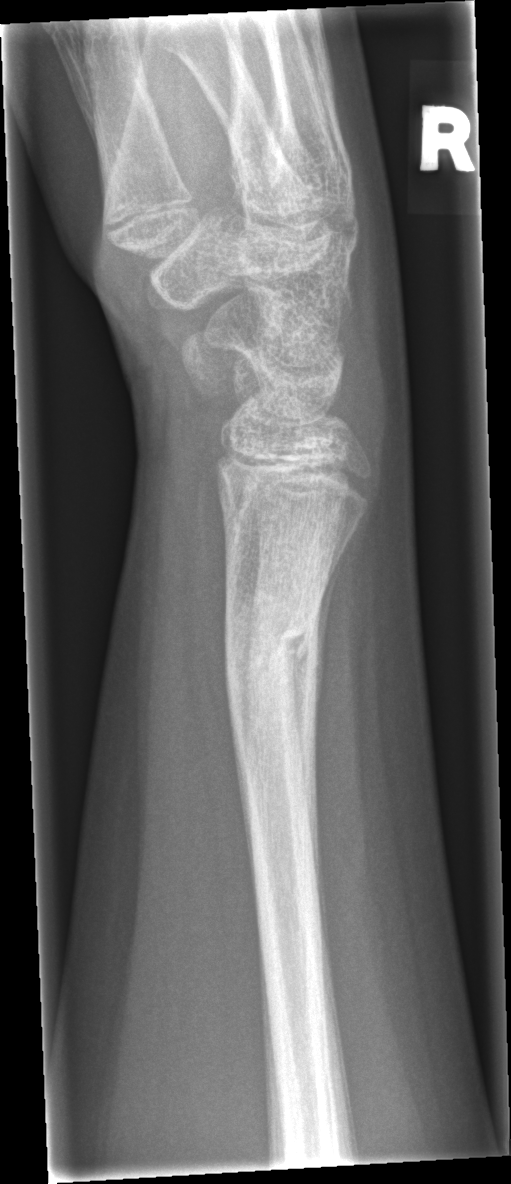

Lateral; right wrist X-ray; acquired on Siemens:
{"fracture": "1 @ 219,589,324,717", "osteopenia": "present"}